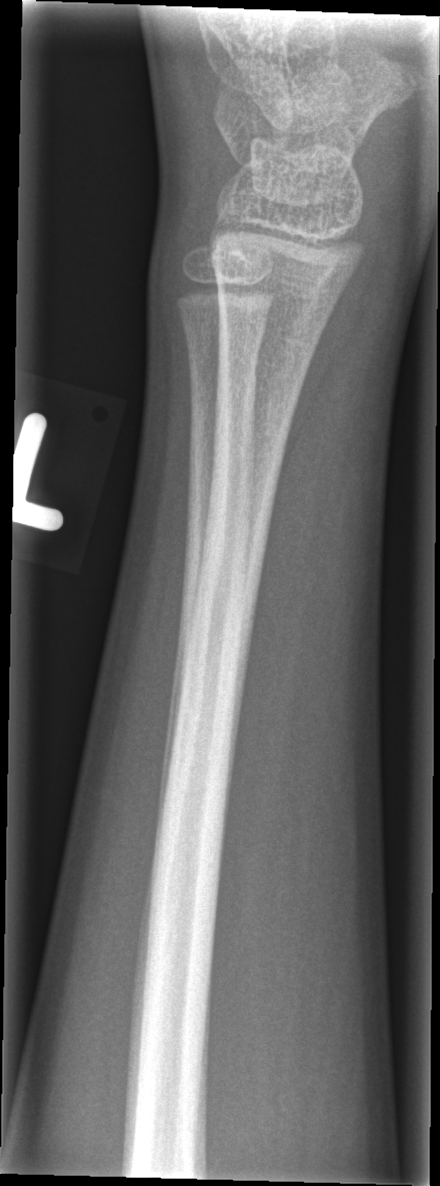 Lateral · L wrist plain film · image size 440x1186.
- No Fx annotated.